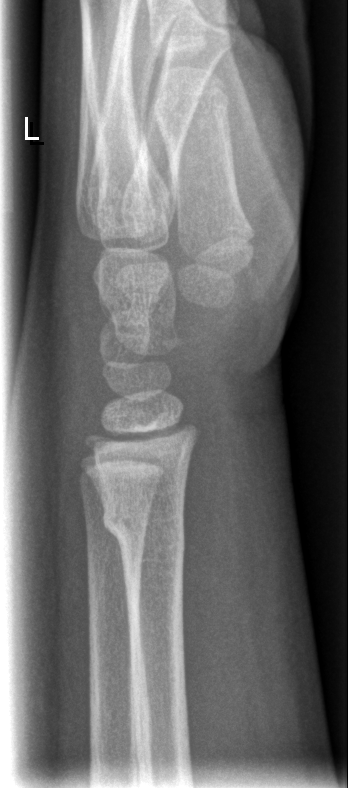
Lateral view | L wrist X-ray | initial study | image size 348x788.
Bone fracture = 99 499 189 575
AO classification = 23r-M/2.1